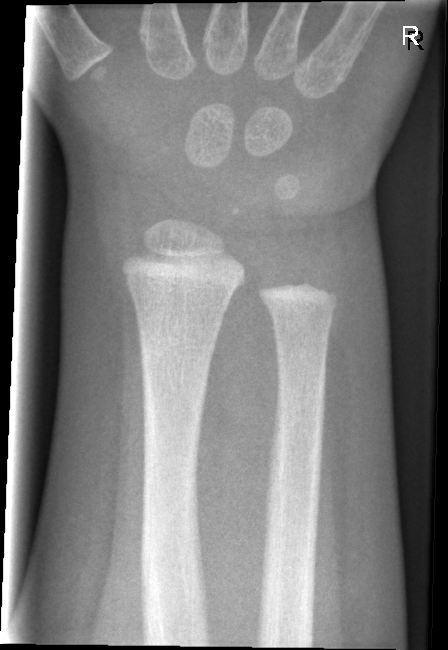

Right wrist X-ray, PA/AP projection, 2y F, initial study —
- Fx: none.